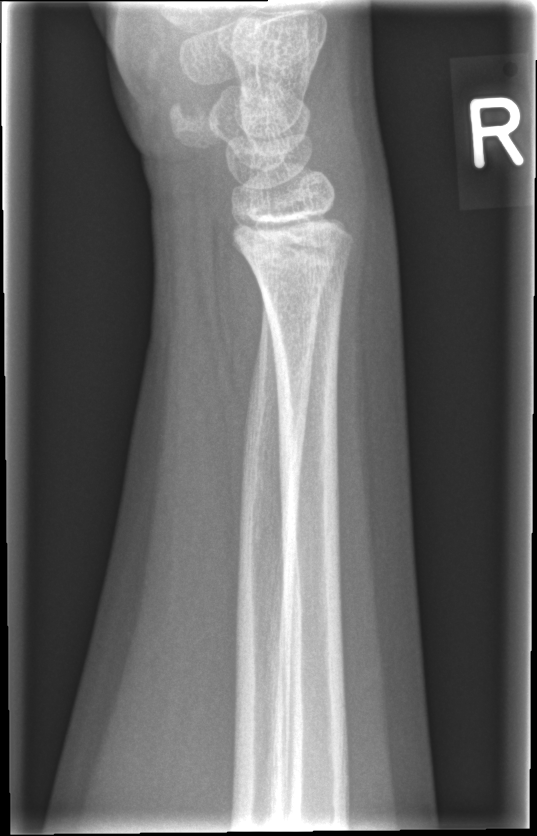 Lat | right wrist radiograph | pediatric patient (girl, age 11) | presentation radiograph | image size 537x836 —
Fx: none.